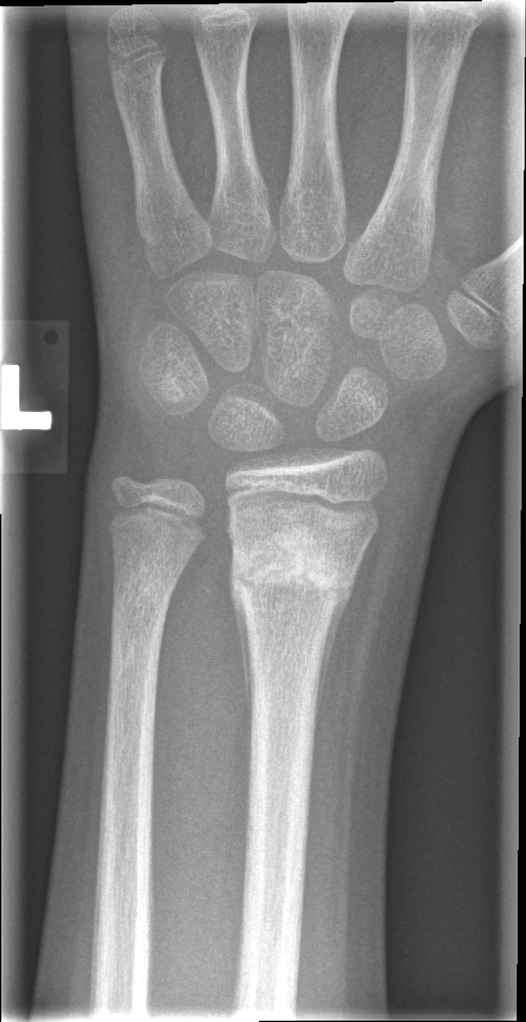

L wrist XR · frontal · follow-up study · image 75.7 mm wide —
(pixel coordinates, top-left origin, xyxy)
osteopenia: present
bone fracture: [221, 528, 368, 625]; [106, 555, 187, 613]
AO classification: 23r-M/3.1; 23u-M/2.1
periosteal new bone: [313, 575, 357, 738], [229, 579, 253, 783]